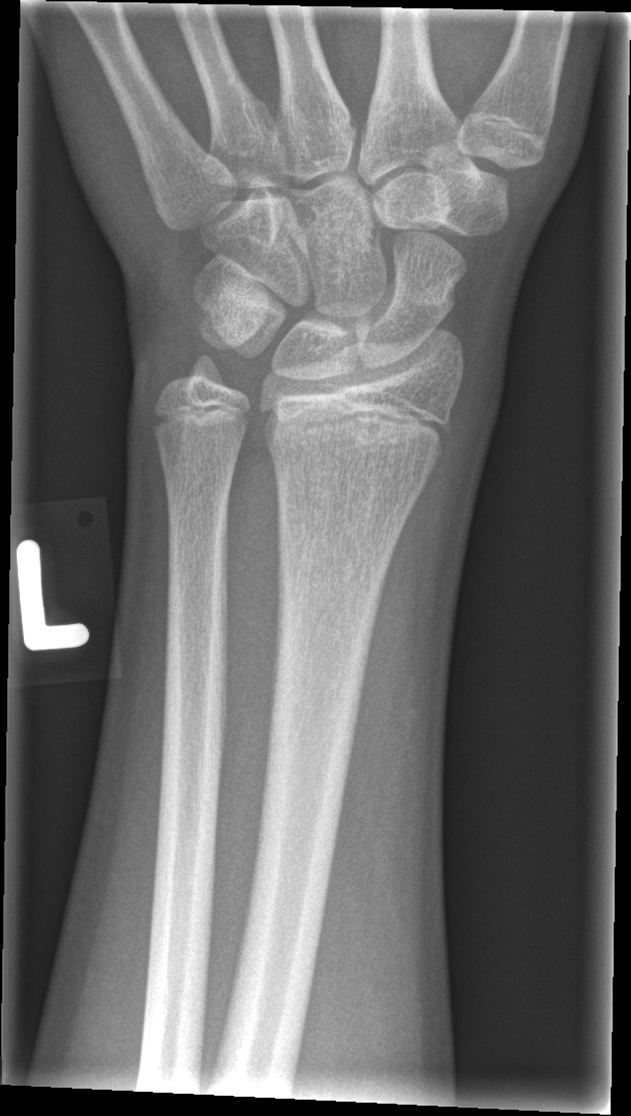
PA projection, left wrist plain film, presentation radiograph, 631 x 1116 px —
No fracture bounding box.